Lt wrist X-ray | AP view | in cast.
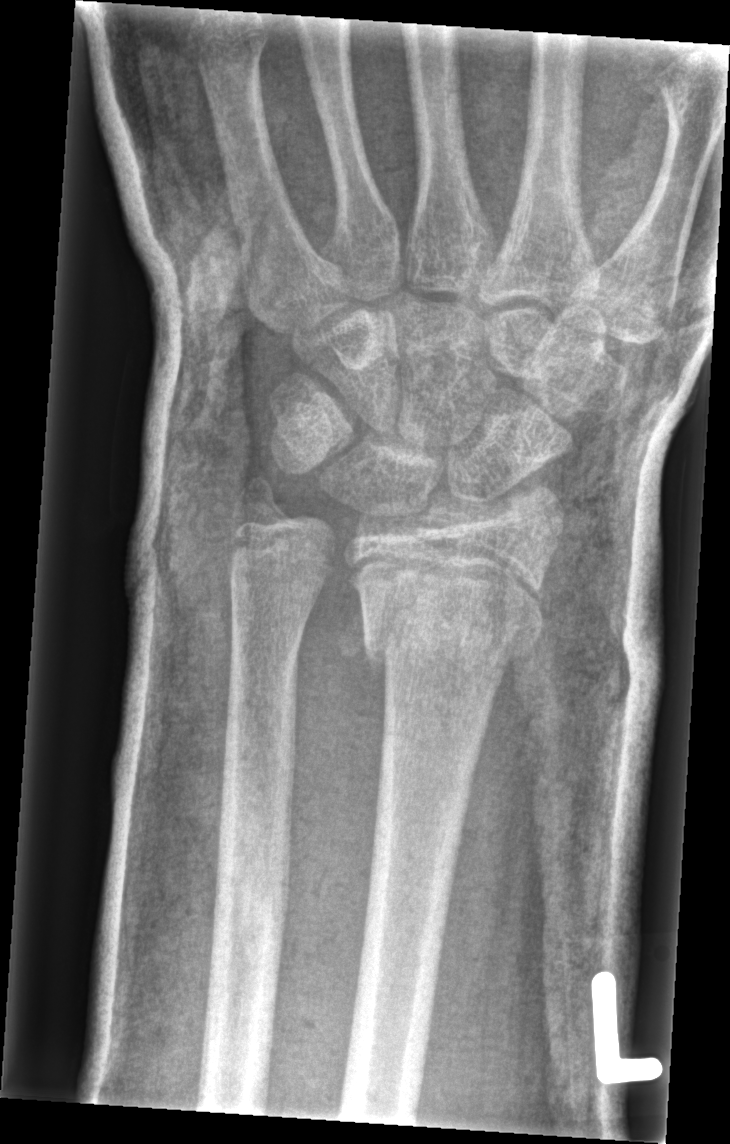

Boxes as x1,y1,x2,y2 (top-left / bottom-right, pixel units).
Bone fracture identified at [350, 555, 546, 667], [226, 469, 294, 541].
Fracture classified AO/OTA 23r-M/3.1; 23u-E/7.